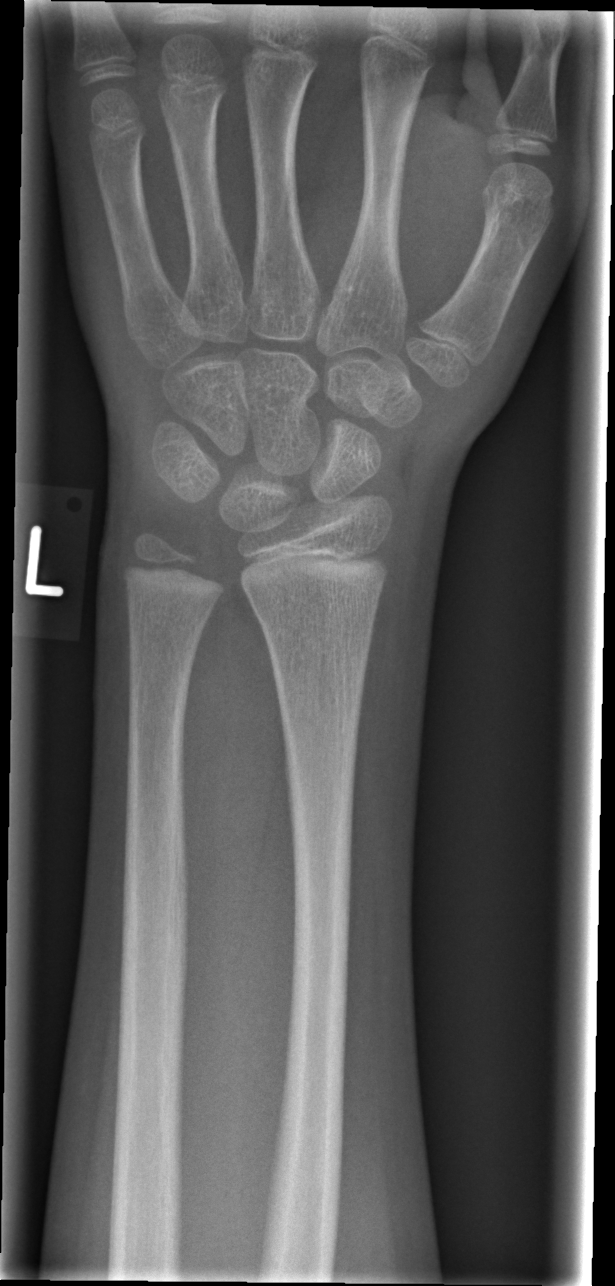
Left pediatric wrist radiograph, PA projection, pediatric patient (girl, age 8.8):
Bone fracture = none labeled